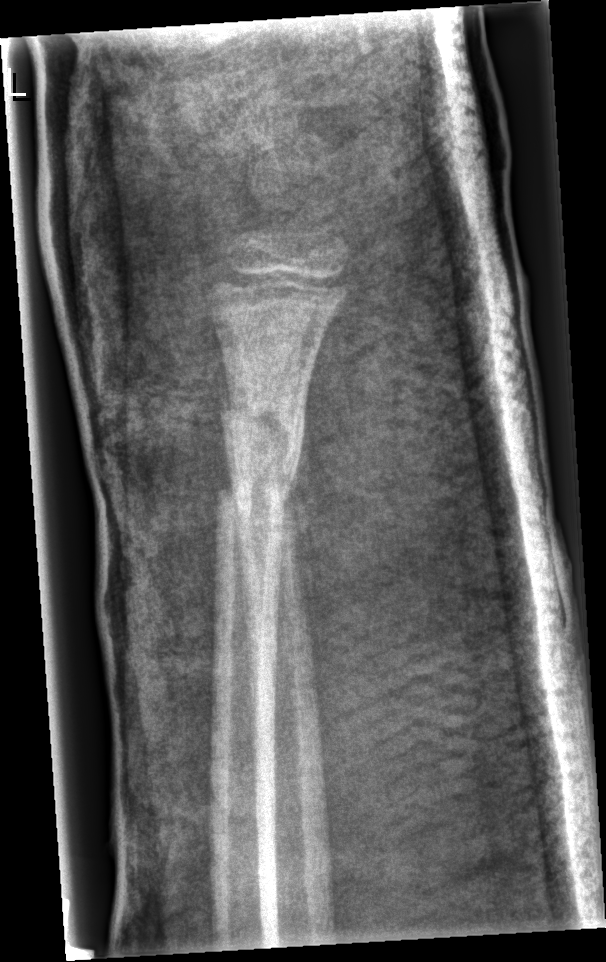 L wrist X-ray · lat view · in cast
Findings: Bone fracture: bbox(204, 387, 312, 523).